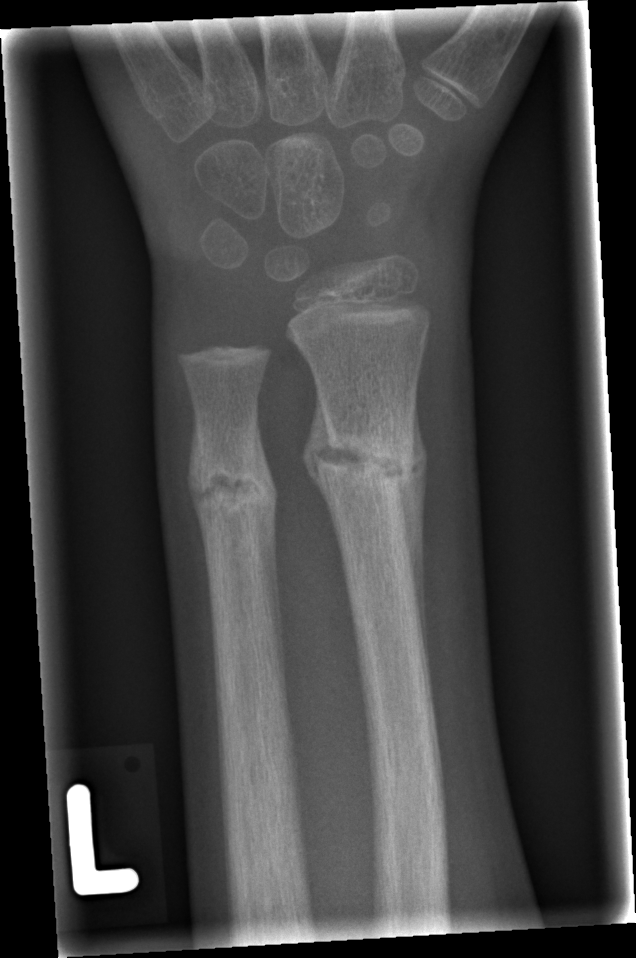 Left wrist XR, frontal projection, 7.1-year-old male
- Periosteal thickening identified at [x1=399, y1=410, x2=427, y2=641] [x1=302, y1=398, x2=340, y2=532] [x1=256, y1=428, x2=279, y2=649] [x1=188, y1=424, x2=208, y2=570].
- Fractures — [x1=302, y1=390, x2=424, y2=562], [x1=184, y1=417, x2=279, y2=549].